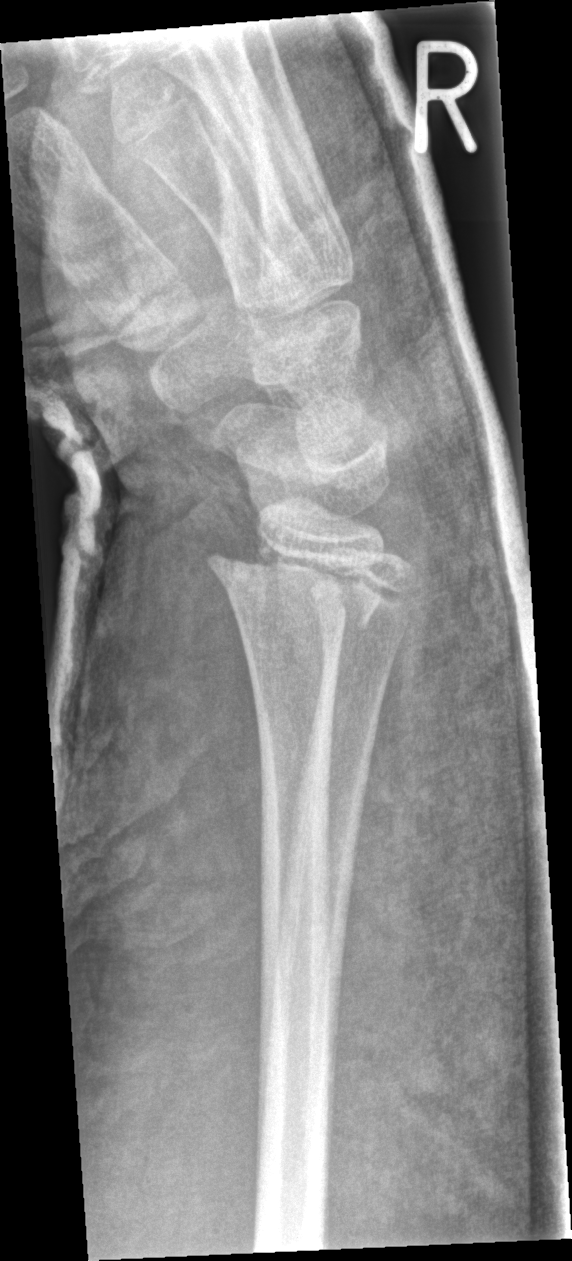 Lateral projection · Rt wrist plain film · age 12.6 y, male · follow-up study:
Fracture = 1 @ 207,540,382,632
AO/OTA = 23r-E/2.1